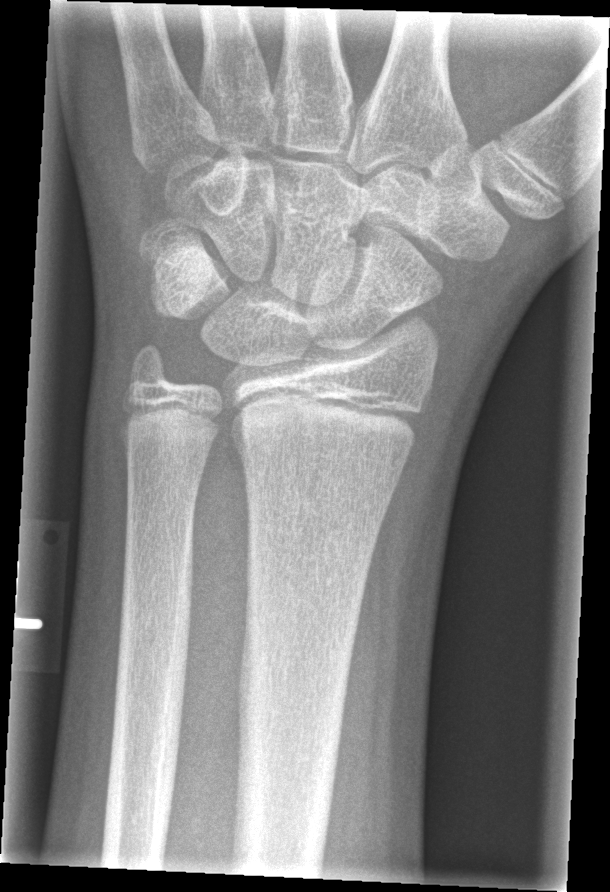
Left wrist radiograph, PA view, 11.7y M, image 87.8 mm wide —
bone fracture: none labeled